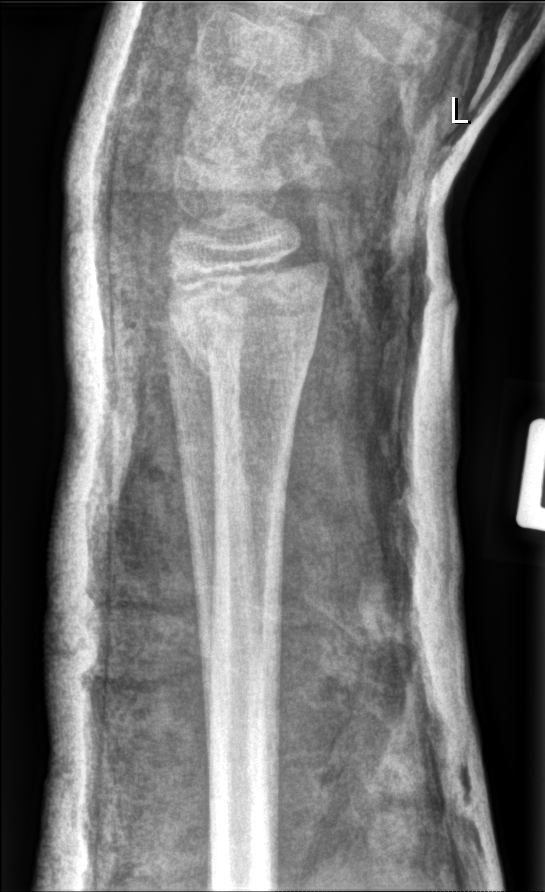

Lat · Lt wrist radiograph · pediatric patient (boy, age 14) · cast in situ · Siemens —
Fracture classified AO/OTA 23r-M/3.1. One Fx at bbox(164, 282, 322, 379).